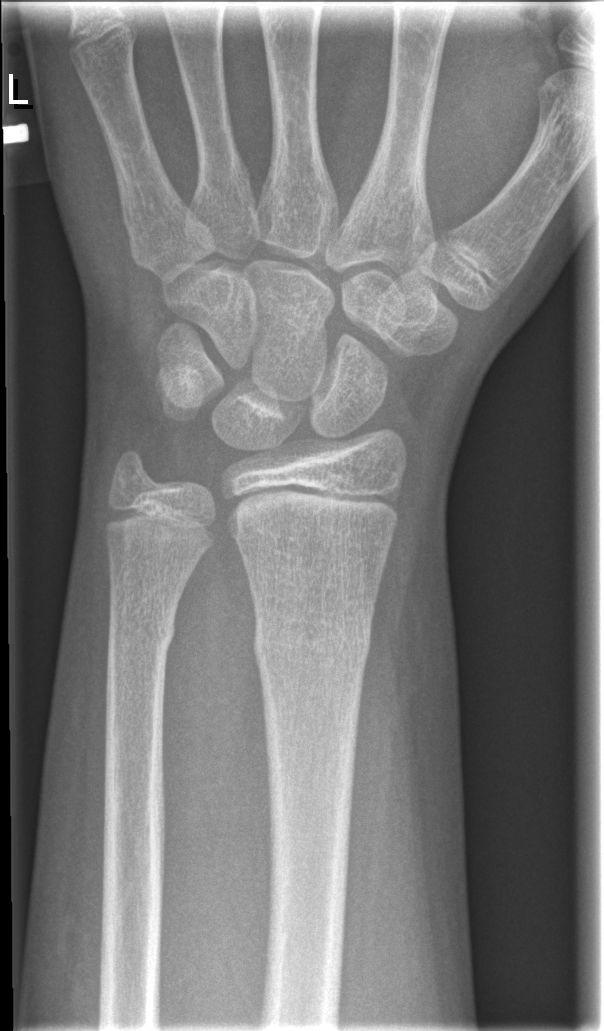
AP, L wrist XR, female, 9.8 yo.
(bounding boxes in image-pixel xyxy)
Fracture: 2 @ (left=251, top=611, right=375, bottom=676); (left=105, top=607, right=179, bottom=658)